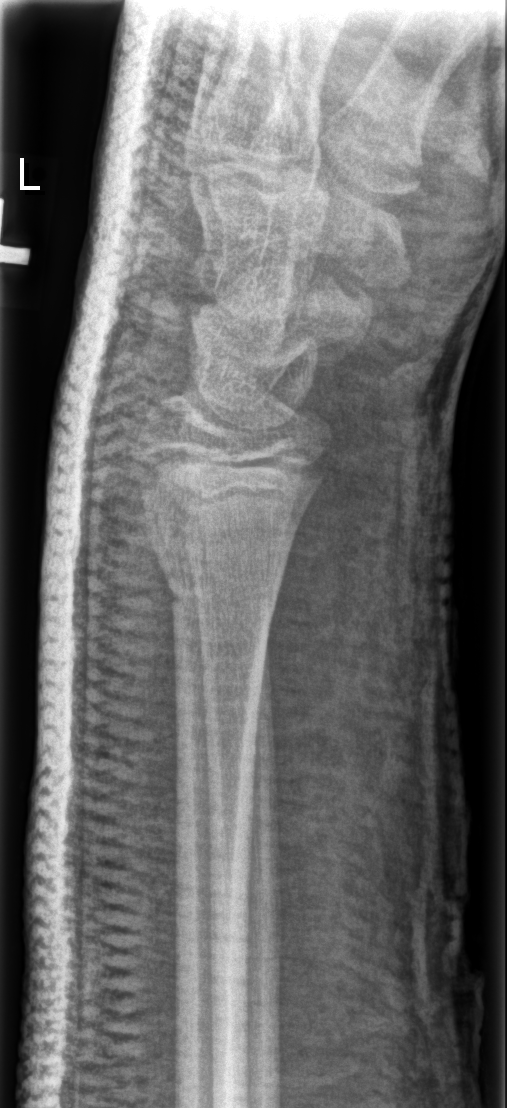
Lat view; left wrist plain radiograph of the wrist; 14.4y M; follow-up —
# bounding boxes in image-pixel xyxy
ao: 23r-M/2.1; 23u-E/7
fracture: 1 @ 151,532,299,613